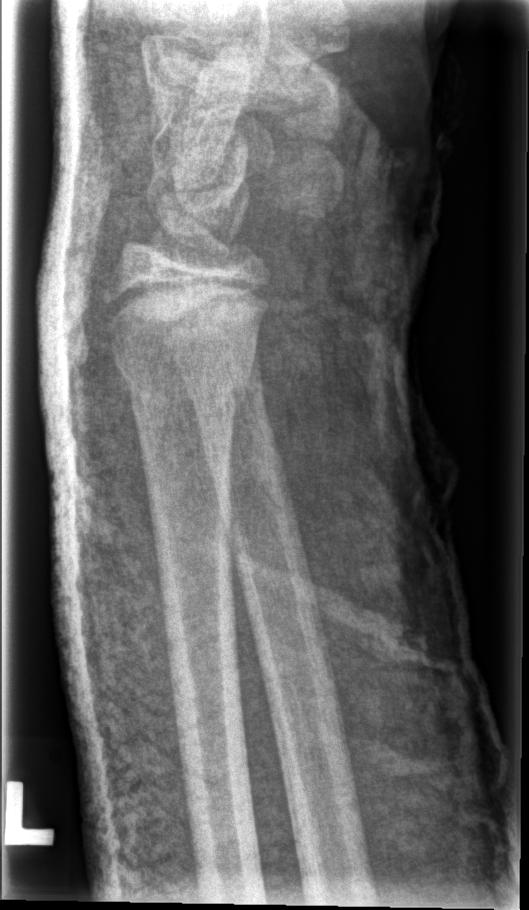

Lat view | left pediatric wrist radiograph | 13.1y M | image width 76.2 mm.
FINDINGS — Fracture identified at bbox(113, 345, 254, 430).